Right wrist pediatric wrist radiograph · PA/AP · pediatric patient (male, age 11.9). 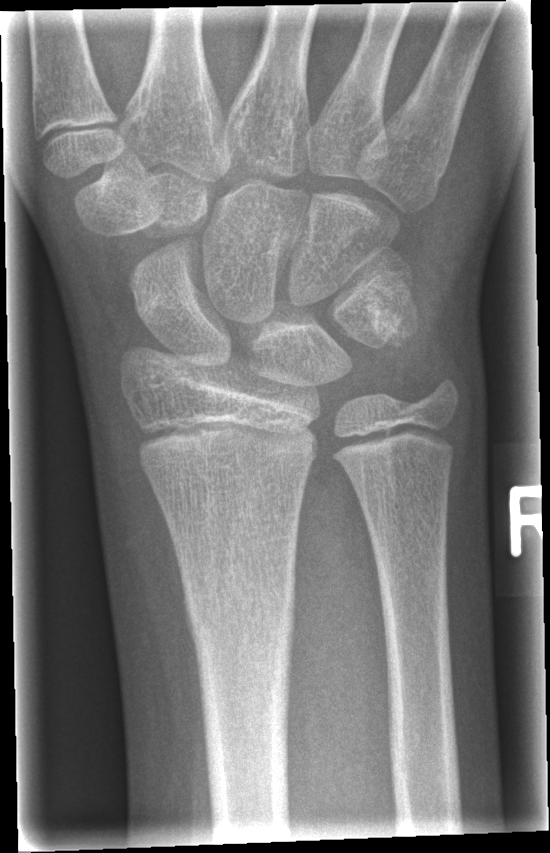
- AO/OTA classification: 23r-M/2.1.
- Bone fracture identified at (left=182, top=589, right=299, bottom=656).